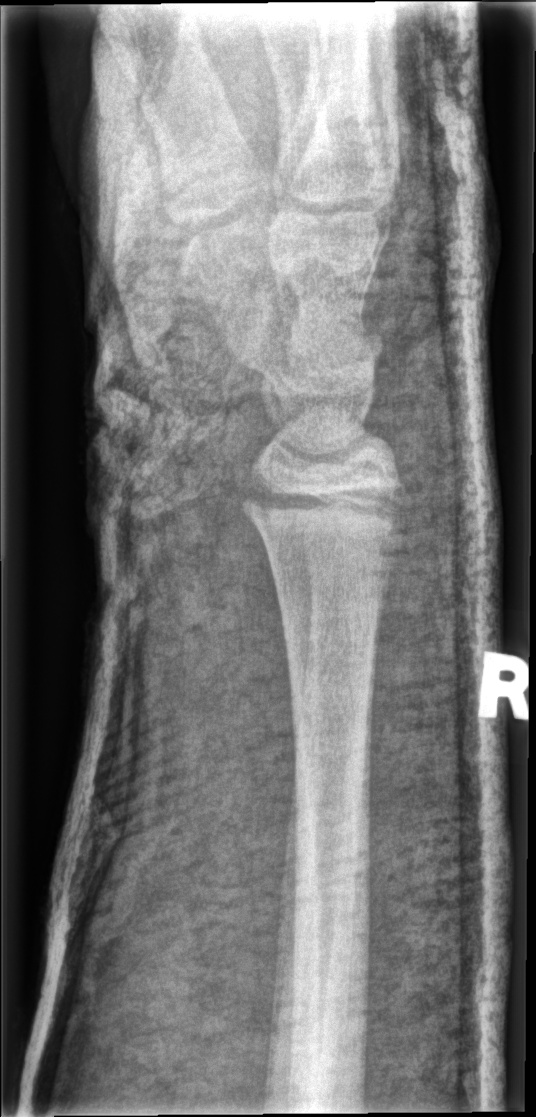

Lat; Rt wrist X-ray —
FINDINGS: AO code 23r-E/2.1; 23u-E/7. Fracture — 238 475 408 549.